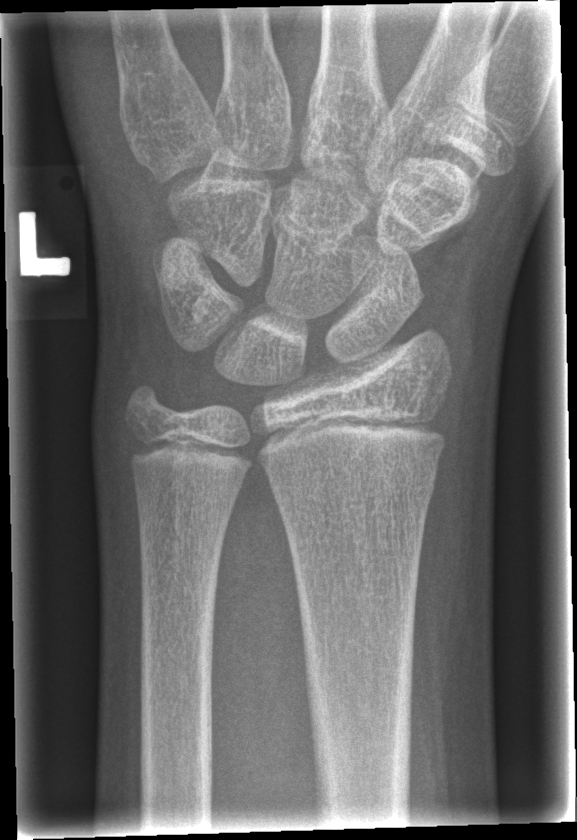 Frontal projection; Lt pediatric wrist radiograph; presentation radiograph; 577 x 840 px:
• Fx — bbox(269, 458, 440, 519).